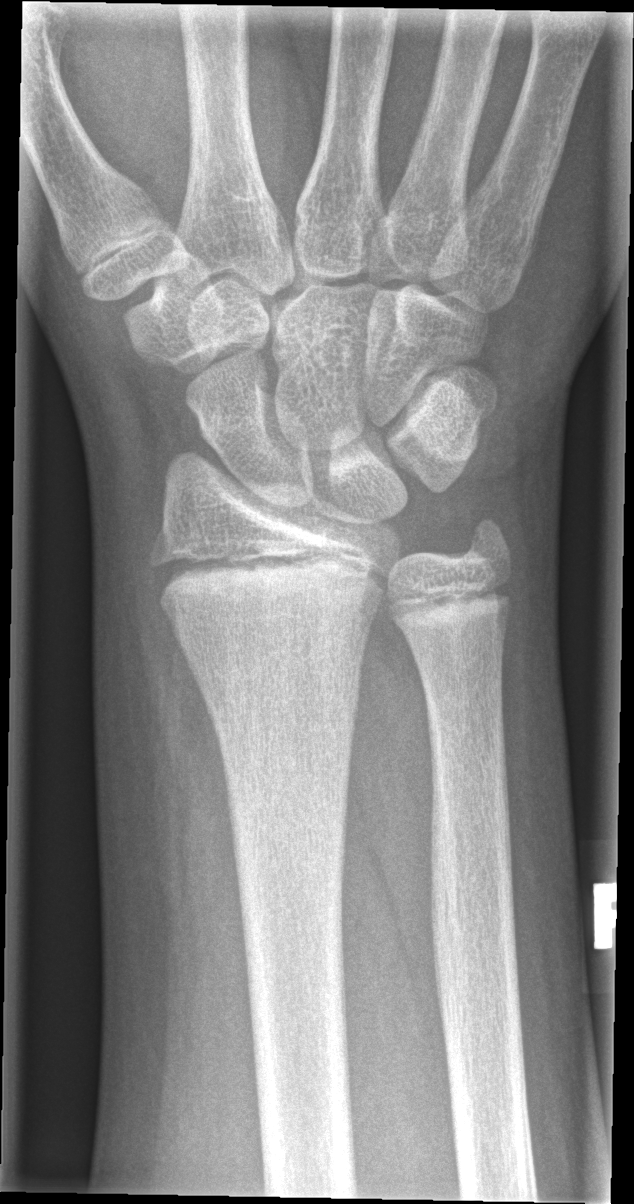
R wrist X-ray | AP | age 13.4 y, boy | findings marked uncertain by the reading radiologist.
Fx: none labeled